L wrist radiograph | lateral 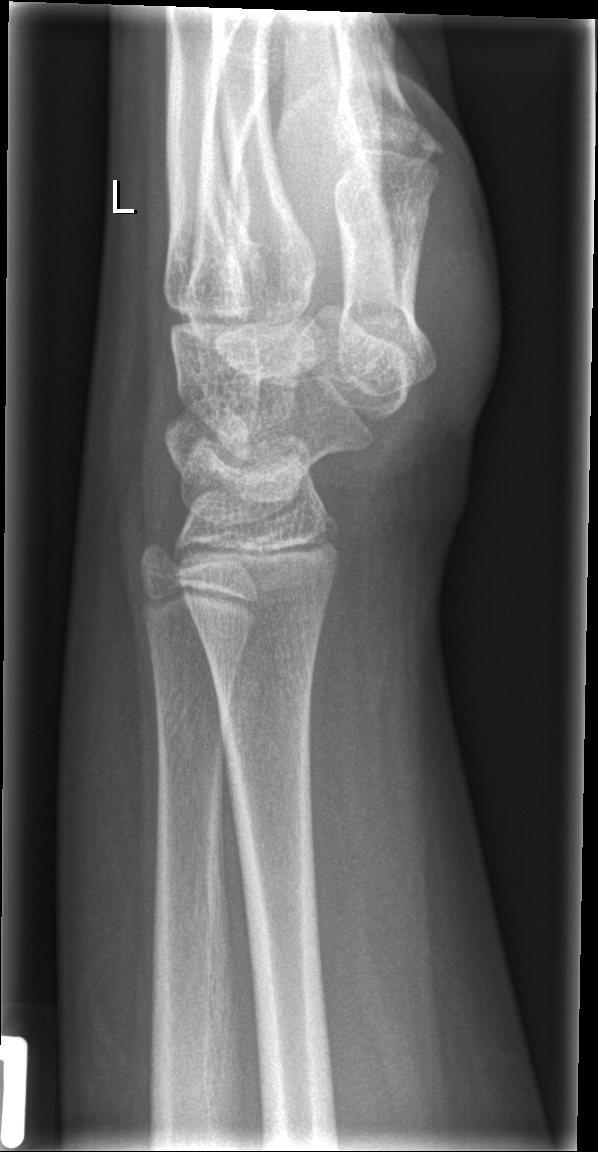

No fracture annotation.